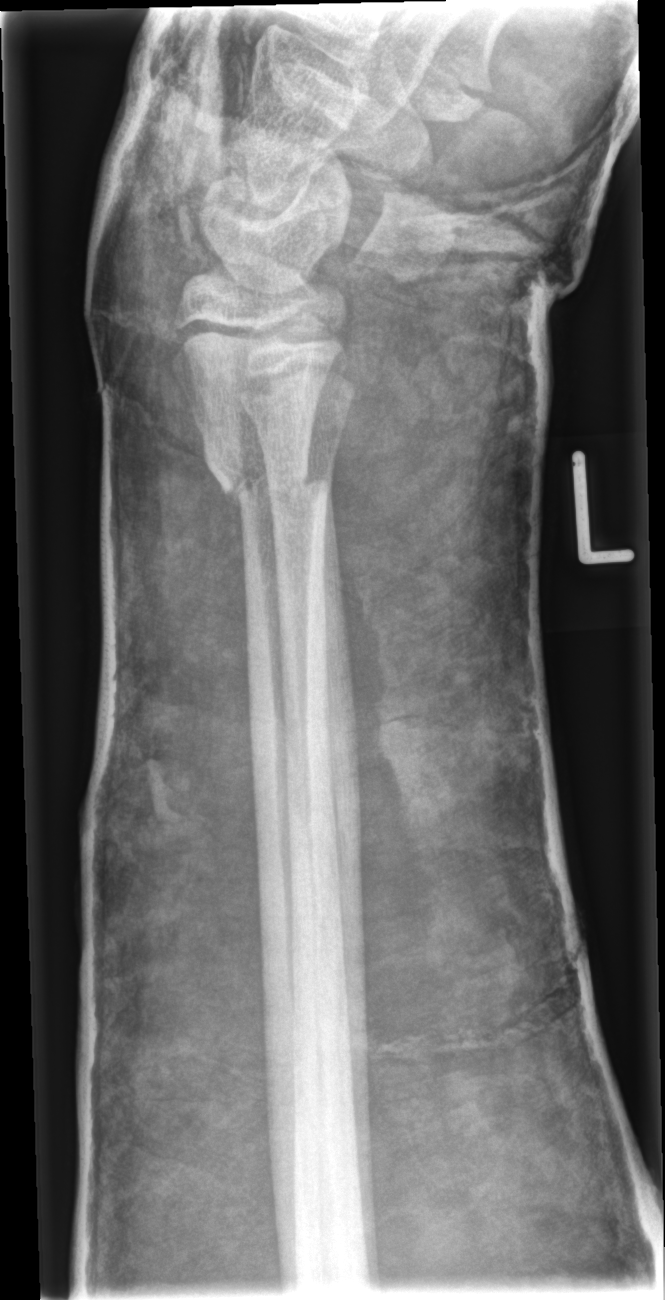
Lat; left wrist X-ray; cast in situ —
Findings: Fracture identified at 199 439 334 516 | 236 388 351 454. AO code 23r-M/3.1; 23u-M/2.1.